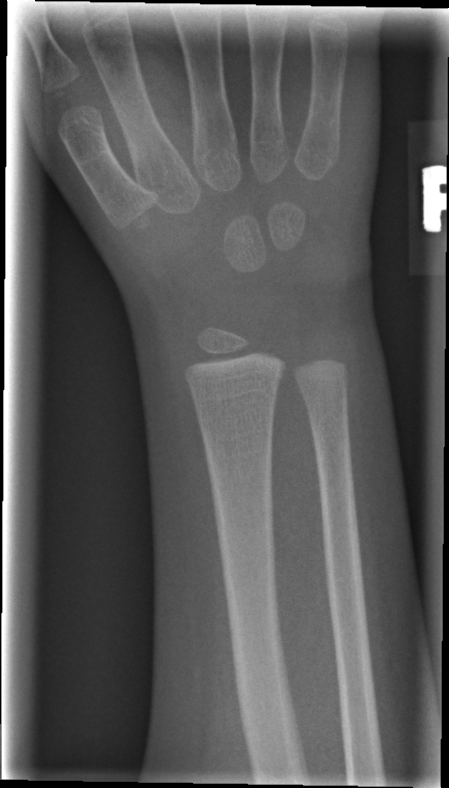 R wrist radiograph · PA · pediatric patient (female, age 3.3):
Fx = none labeled